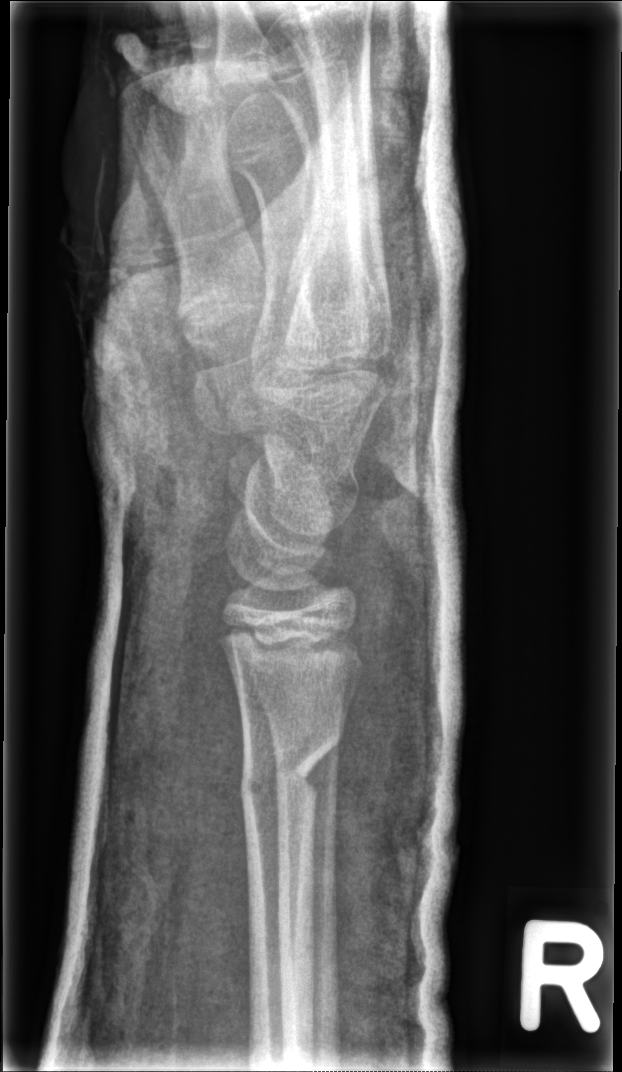

Right pediatric wrist radiograph · lat projection · imaged through cast —
{
  "_coords": "pixel coordinates, top-left origin, xyxy",
  "fracture": "(236, 719, 347, 817)"
}